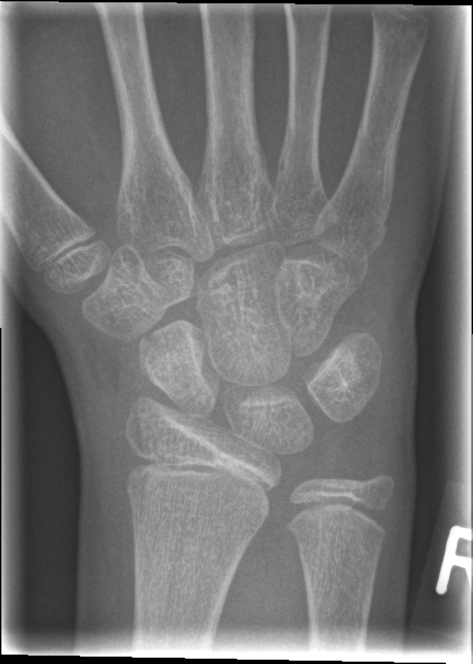 Posteroanterior view; Rt plain radiograph of the wrist; image size 473x664.
fracture = present but not clearly seen in this view
AO classification = 72B(c)